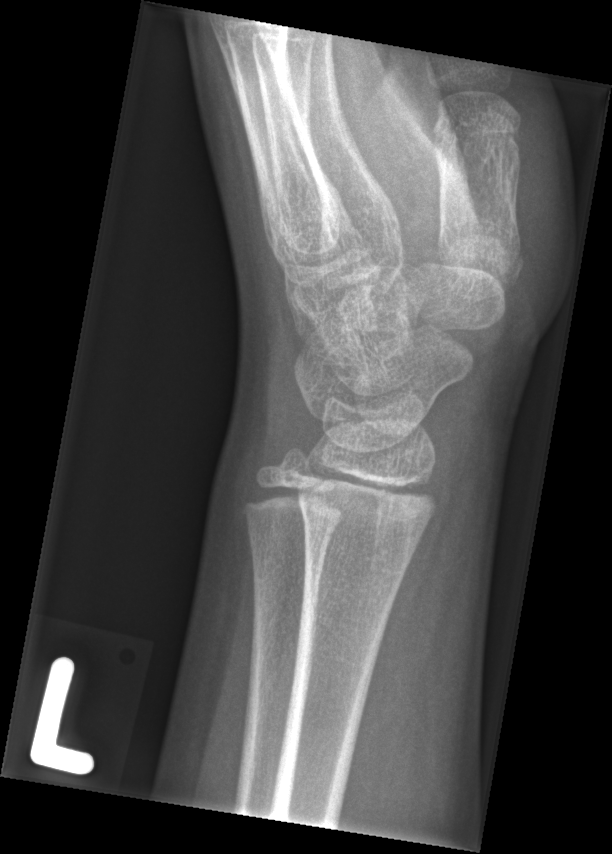

Lt plain radiograph of the wrist | lat view | age 8.4 y, female | presentation radiograph | 88.1 mm image width —
Bone fracture = none labeled